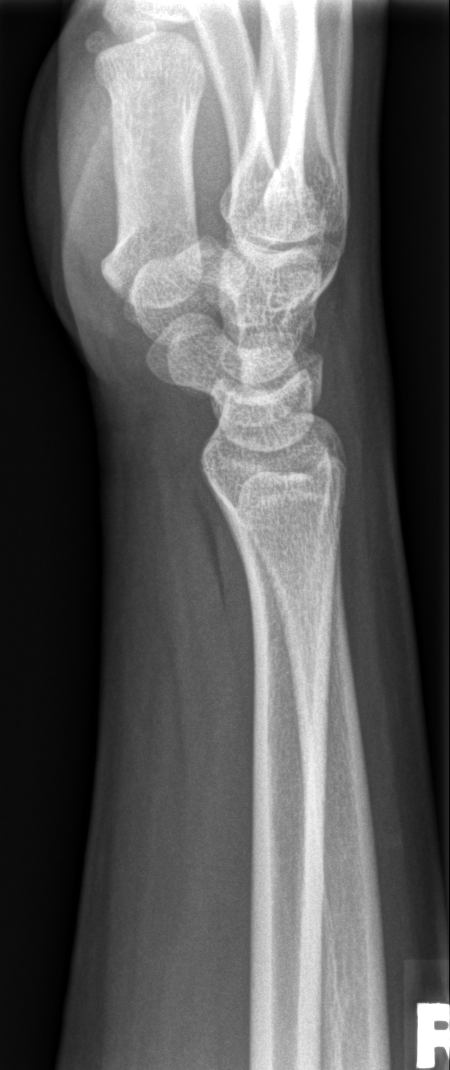
Lat projection; R wrist plain film; image width 64.8 mm.
Fracture: none labeled.